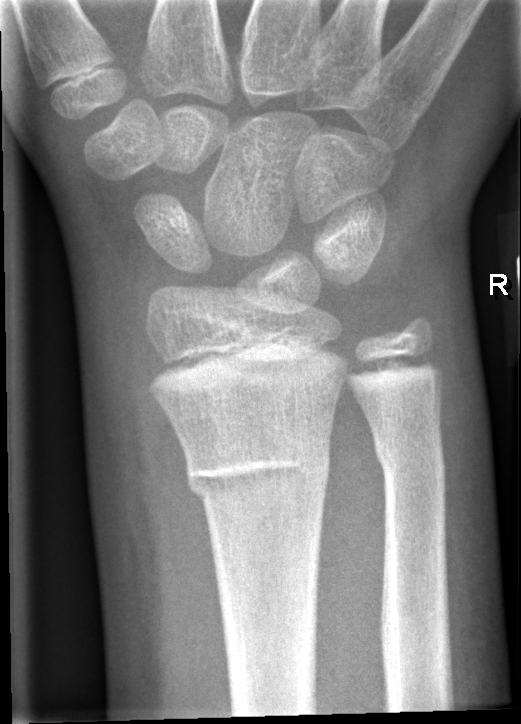 Rt wrist plain film · AP projection · initial study —
(boxes as x1,y1,x2,y2 (top-left / bottom-right, pixel units))
AO classification: 23-M/2.1
Fracture: (left=180, top=432, right=335, bottom=512); (left=372, top=427, right=449, bottom=480)